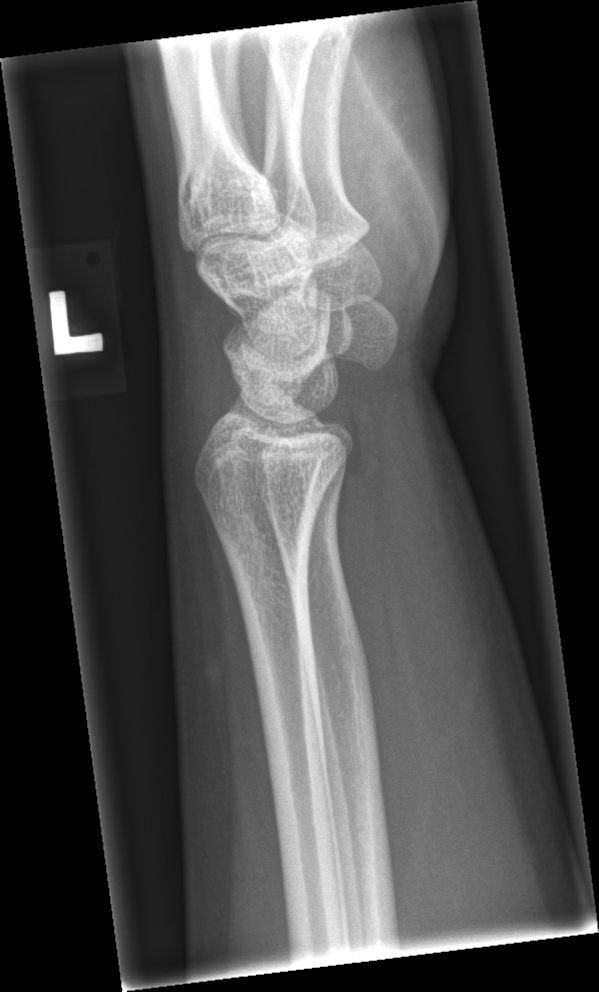
Lat | L wrist XR | initial study
FINDINGS — No Fx annotated.